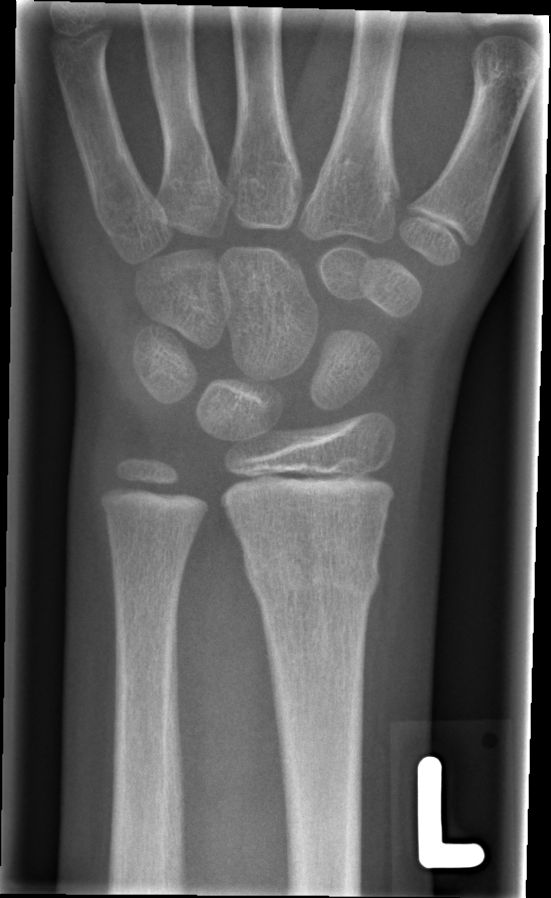
Frontal view, L wrist XR, age 8.8 y, boy —
Coordinates are [x1, y1, x2, y2] in image pixels. AO code 23r-M/2.1. Fx identified at bbox(240, 545, 384, 608).